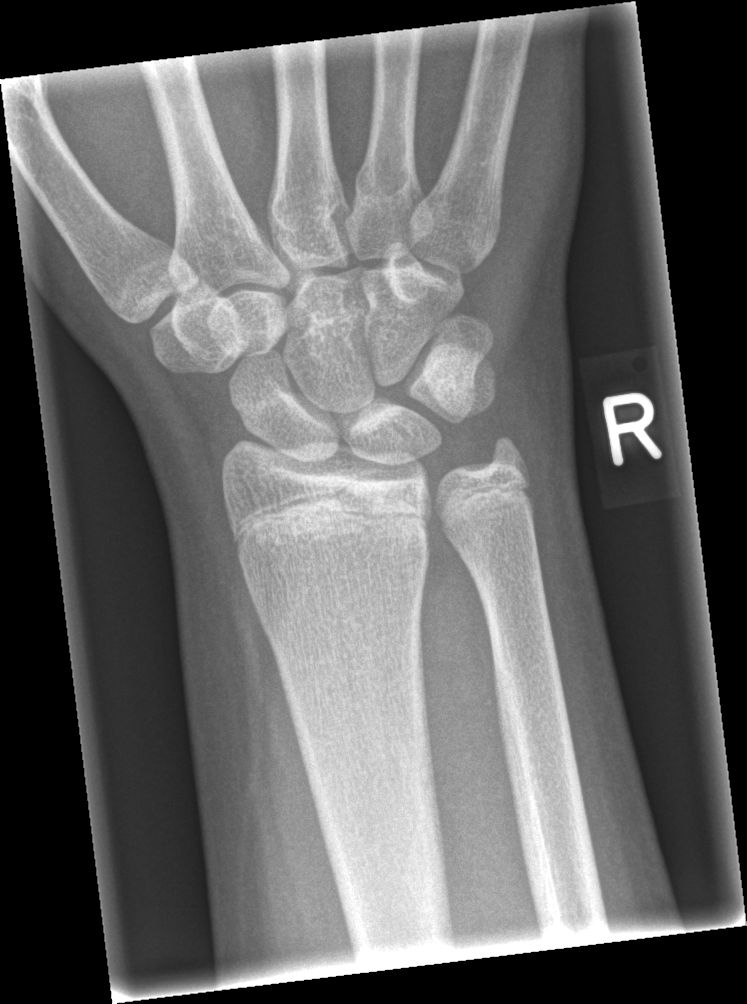
AP · R pediatric wrist radiograph:
FINDINGS: Fracture: none labeled.